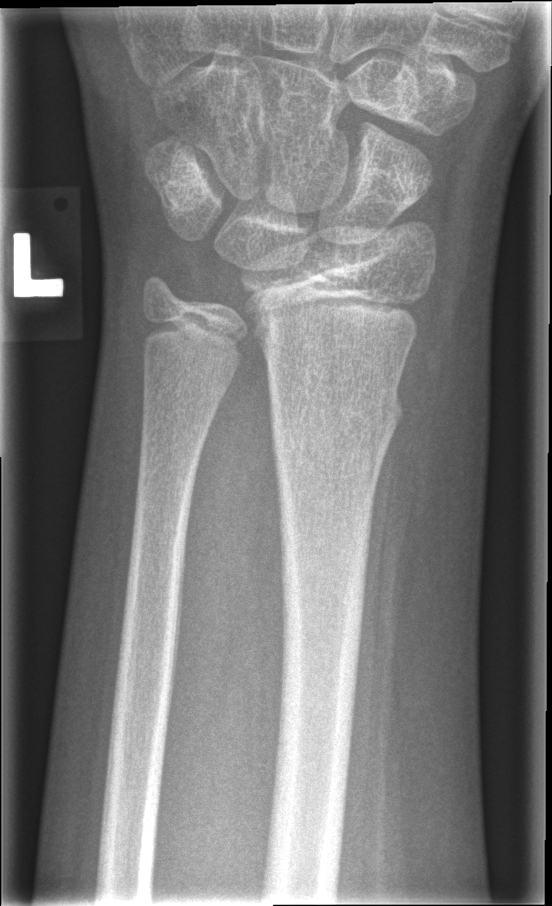

PA/AP view; L wrist X-ray; 12.3-year-old female —
AO classification = 23r-M/2.1
Fx = 1 @ 267,385,406,461